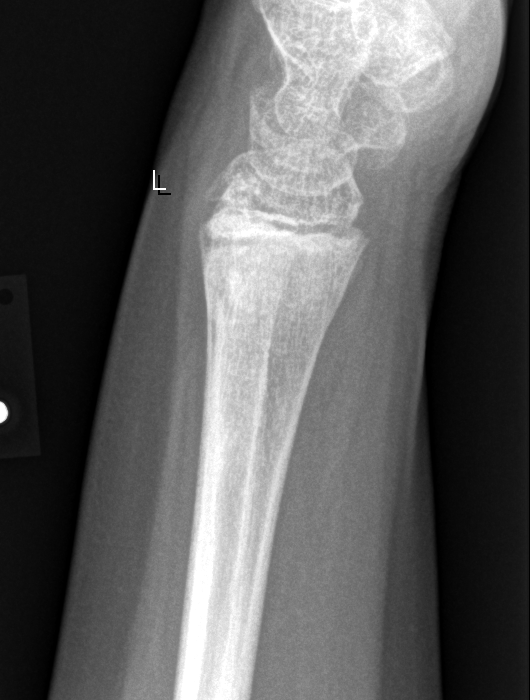
Left plain radiograph of the wrist · lat · 9.9-year-old girl.
Findings: (pixel coordinates, top-left origin, xyxy) One fracture at [x1=196, y1=203, x2=376, y2=308]. Fracture classified AO/OTA 23r-E/2.1; 23u-E/7. Osteopenia.